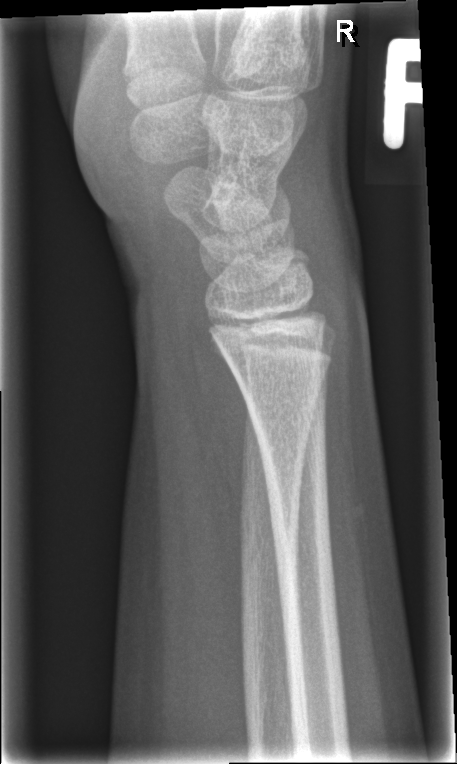 Lat view | right plain radiograph of the wrist | image width 65.8 mm —
• No Fx annotated.